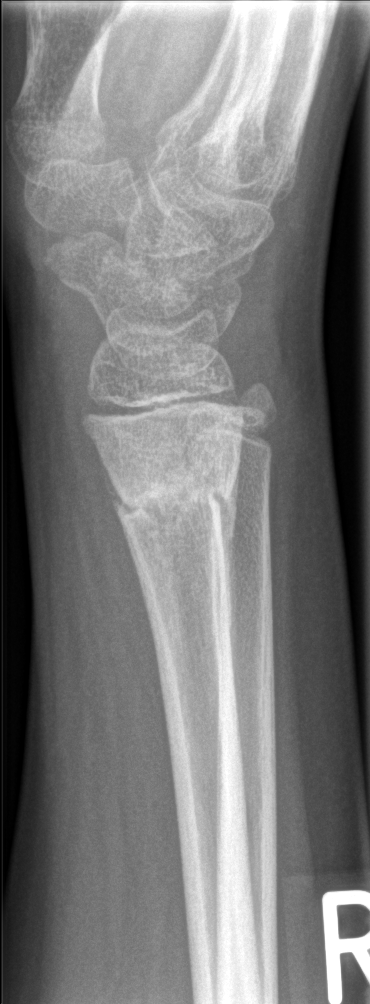 Lateral view; right wrist plain film; age 13.3 y, male; detector: Siemens:
One bone fracture at (left=104, top=470, right=239, bottom=552). Periosteal new bone — (left=212, top=460, right=239, bottom=707). AO code 23r-M/3.1; 23u-E/7. Reduced bone mineral density.